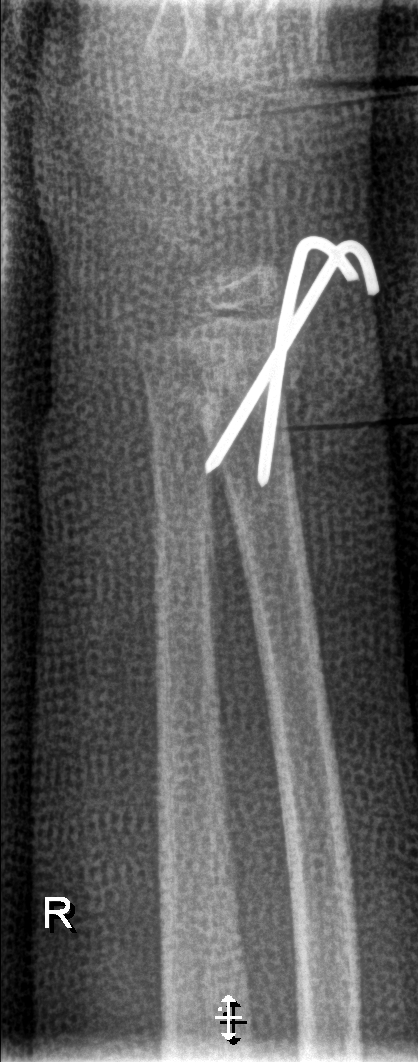 Right wrist X-ray, lateral projection, 7.4-year-old male:
  # bounding boxes in image-pixel xyxy
  fracture: 1 @ 188,364,298,427
  metal: 200,234,374,488
  ao: 23r-M/3.1; 23u-M/2.1